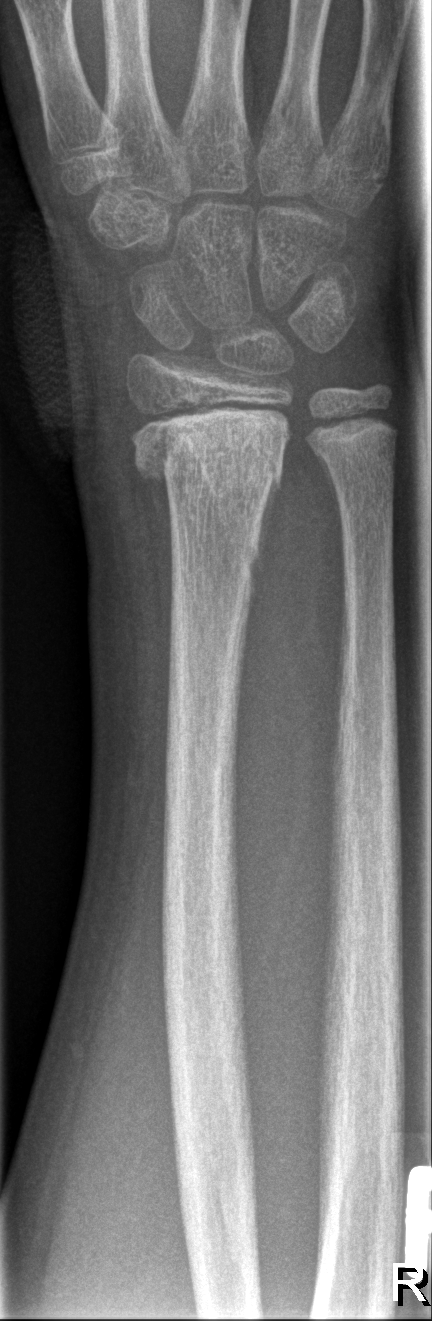 PA/AP projection · R plain radiograph of the wrist:
FINDINGS: Decreased bone density (osteopenia). Periosteal reaction: (245, 475, 278, 628) (316, 455, 344, 549). AO/OTA classification: 23-E/2.1. Bone fracture identified at (122, 391, 296, 492); (308, 412, 401, 483).